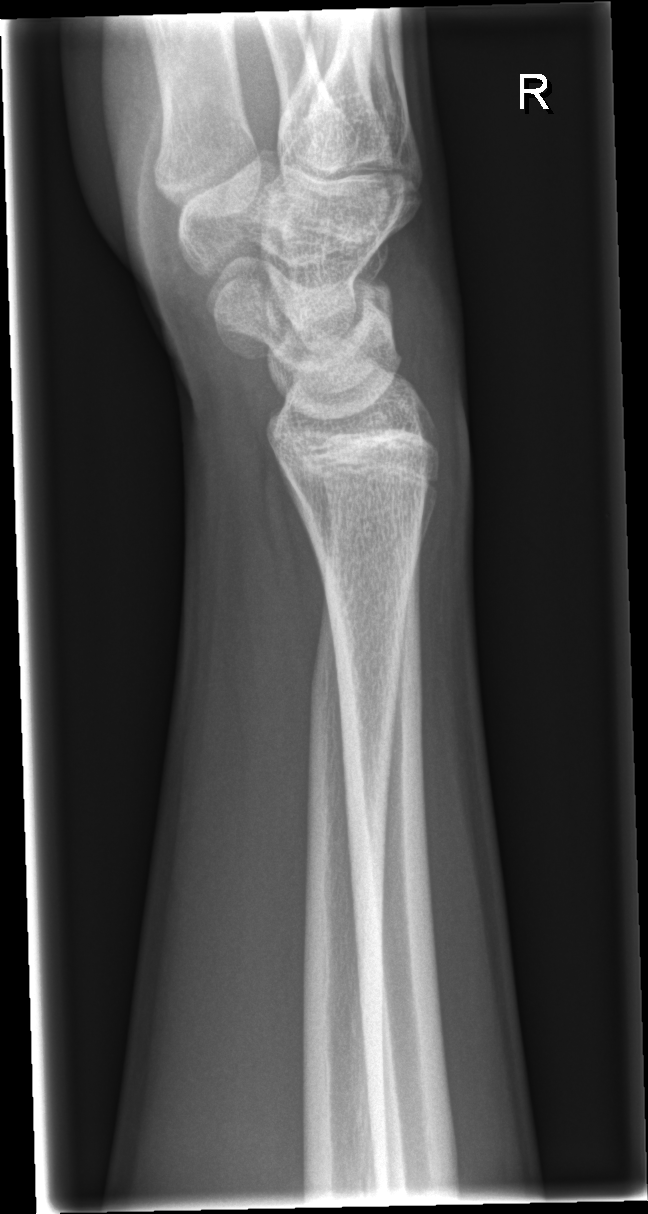

Lat projection, right wrist plain film, pediatric patient (male, age 16.5).
Fx = none labeled